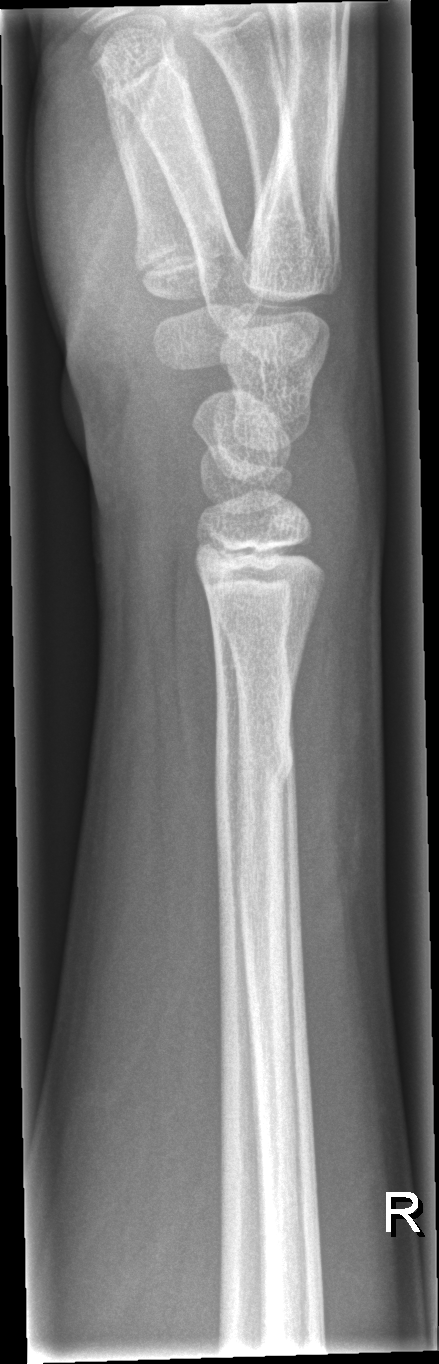

Lat view, Rt wrist radiograph, index exam
FINDINGS: Fracture identified at bbox(212, 729, 303, 809); bbox(230, 637, 298, 729). AO/OTA classification: 23-M/2.1.